Right wrist X-ray · posteroanterior projection · imaged through cast.
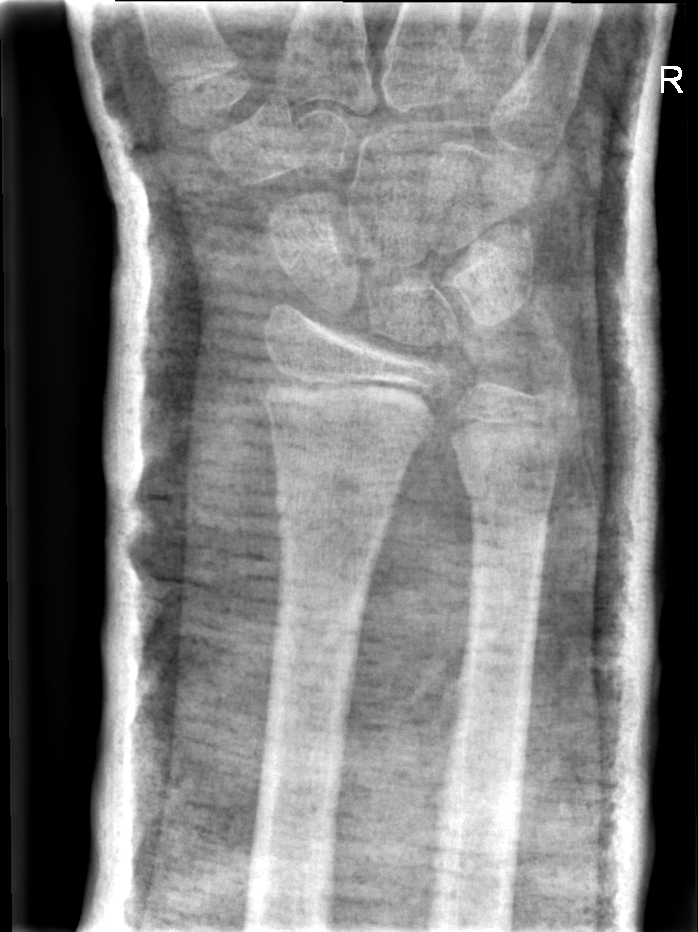

(boxes as x1,y1,x2,y2 (top-left / bottom-right, pixel units))
AO code = 23-M/3.1
Fx = 2 @ 274 498 394 548
  462 478 557 520